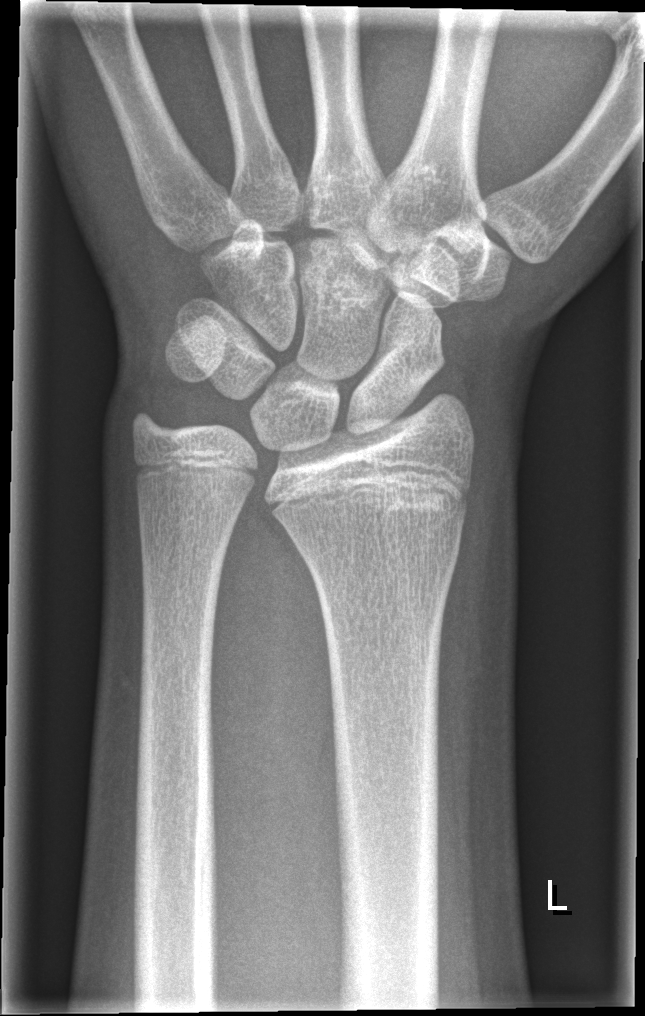
L plain radiograph of the wrist · posteroanterior · 12.4y F.
Bone variant = 1 @ bbox(121, 364, 305, 577)
Fx = none labeled